Lateral view; R pediatric wrist radiograph; age 5.1 y, girl; detector: Siemens; 334x872 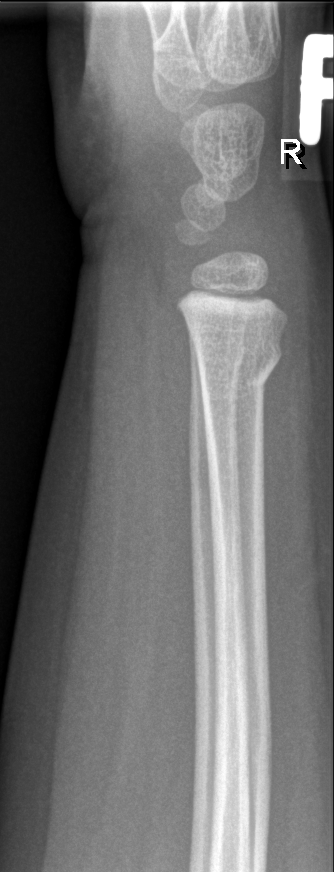
Fx: 195 333 287 399; 187 329 250 379
AO classification: 23-M/2.1